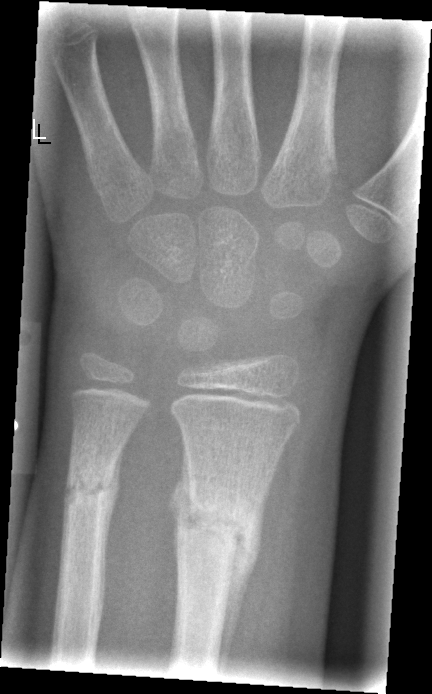
Left wrist X-ray · AP projection · age 6.9 y, girl · 432x694:
(boxes as x1,y1,x2,y2 (top-left / bottom-right, pixel units))
periosteal new bone = 3 @ (216, 480, 271, 672); (168, 440, 198, 574); (105, 445, 123, 558)
osteopenia = present
Fx = 2 @ (170, 484, 263, 570), (61, 464, 121, 524)
AO code = 23-M/3.1